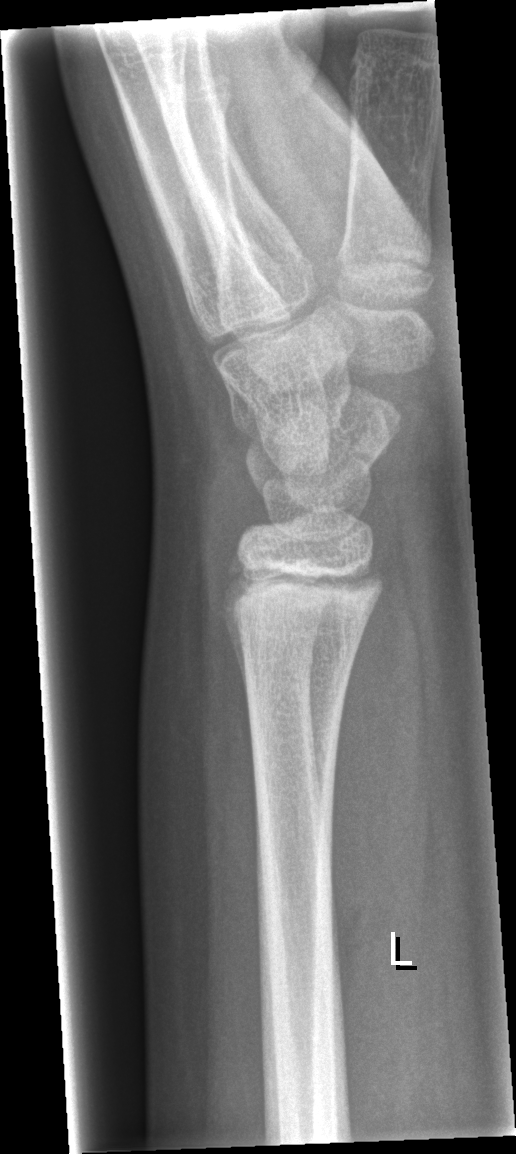

Left wrist plain radiograph of the wrist | lateral projection | male, 12.1 yo.
Fracture = none labeled